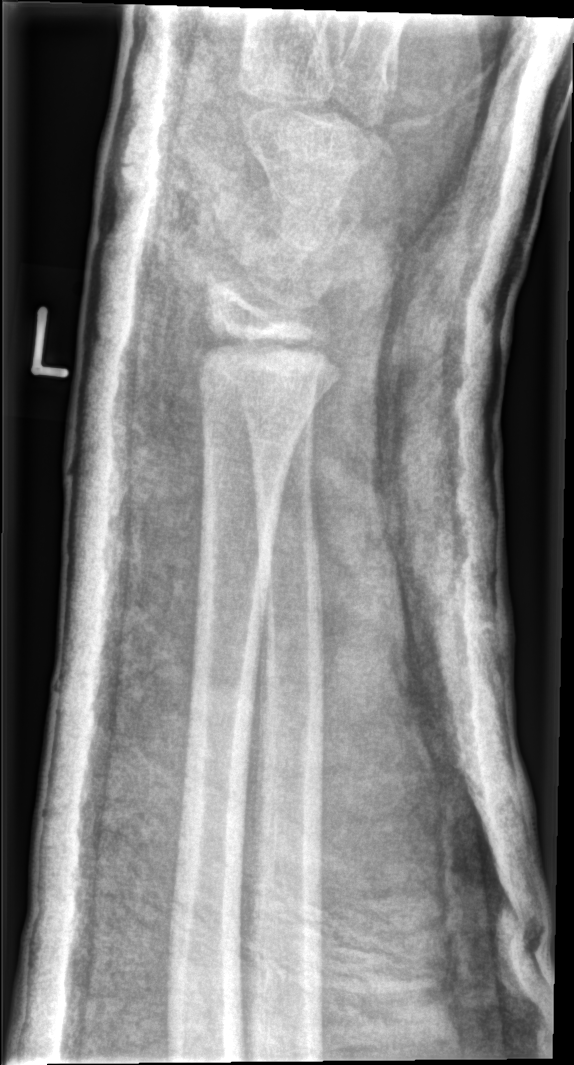

Left wrist plain film; lateral projection; imaged through cast —
{
  "ao": "23r-E/2.1; 23u-E/7",
  "fracture": "present but not clearly seen in this view"
}